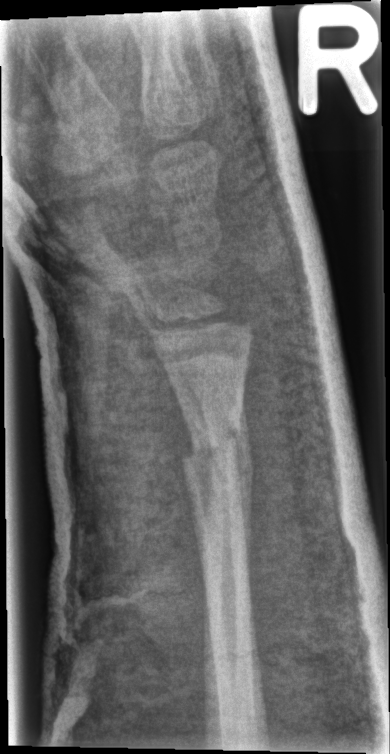

Rt wrist plain film, lateral view.
Bounding boxes in image-pixel xyxy. AO/OTA classification: 23-M/3.1. Fracture — bbox(172, 419, 260, 477).